AP view · left wrist XR · 15.4-year-old female —
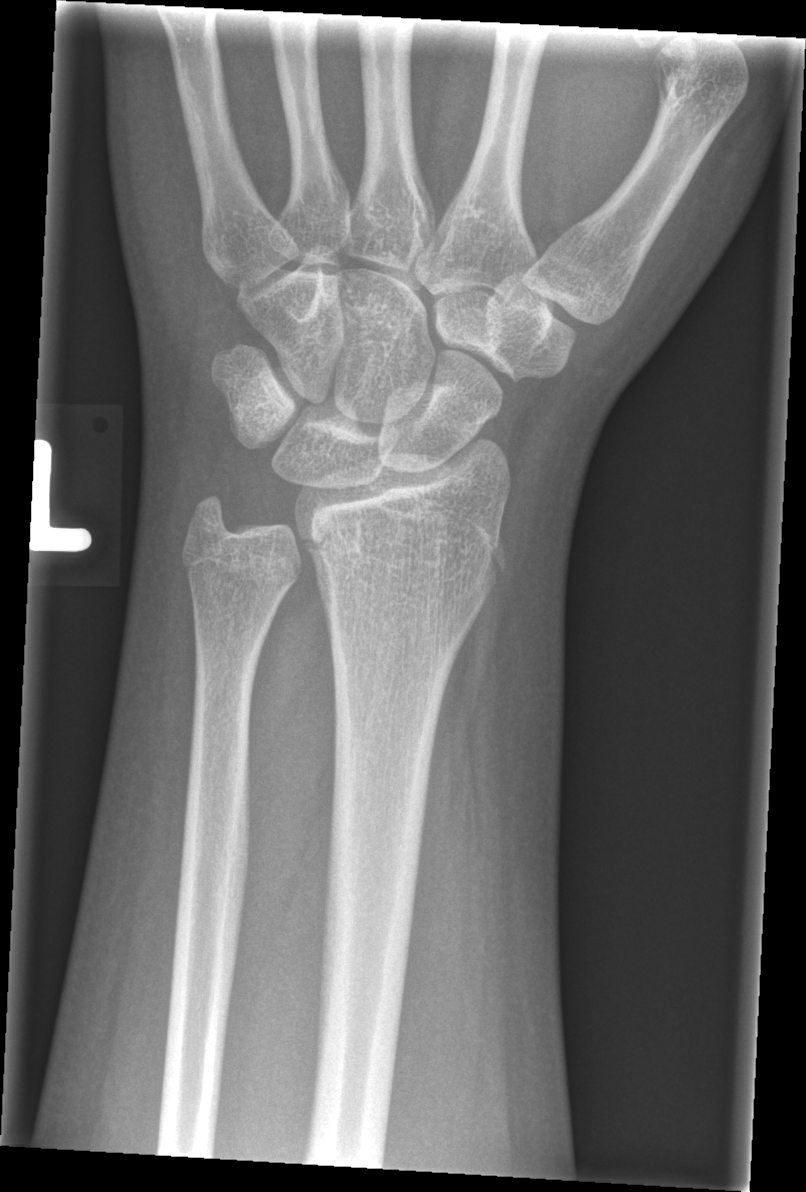

FINDINGS: No Fx annotated.